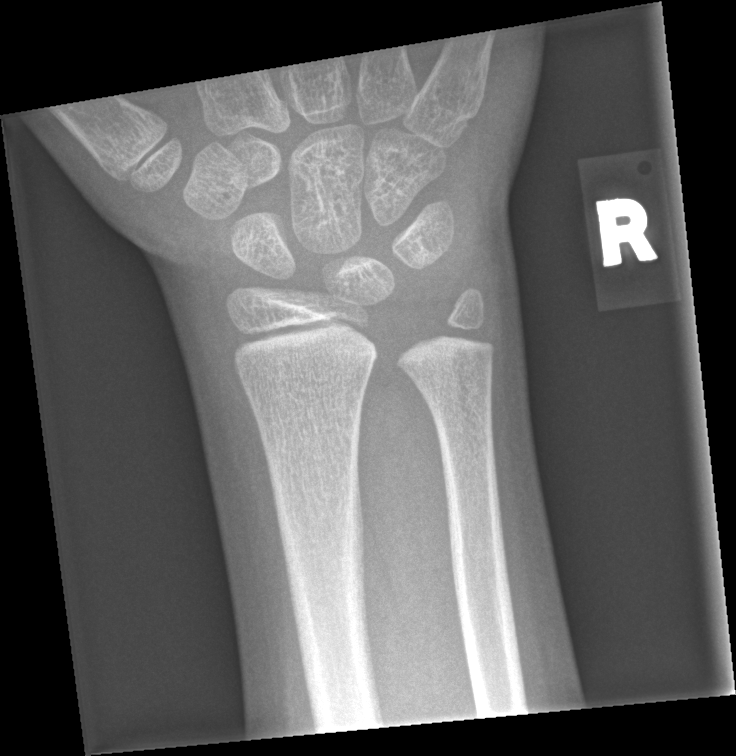
Right wrist plain film · PA projection · female, 7.8 yo · index exam · acquired on Siemens
Fracture = none labeled